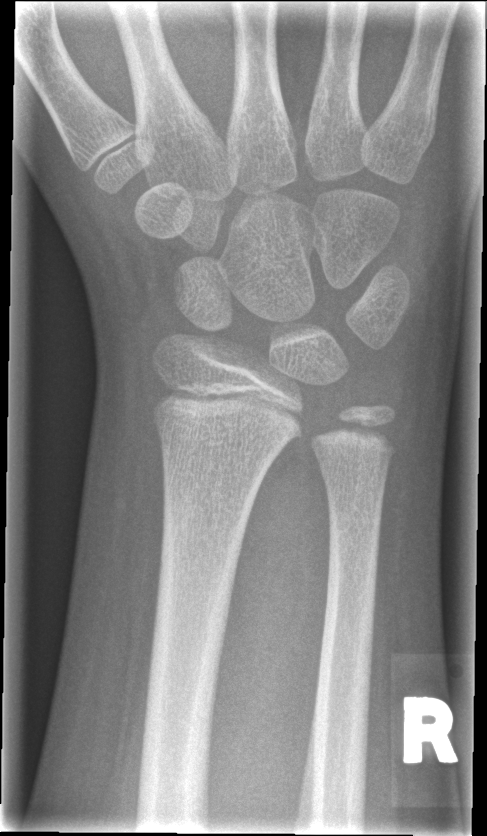 R wrist plain film · AP projection · index exam —
Bone fracture = none labeled